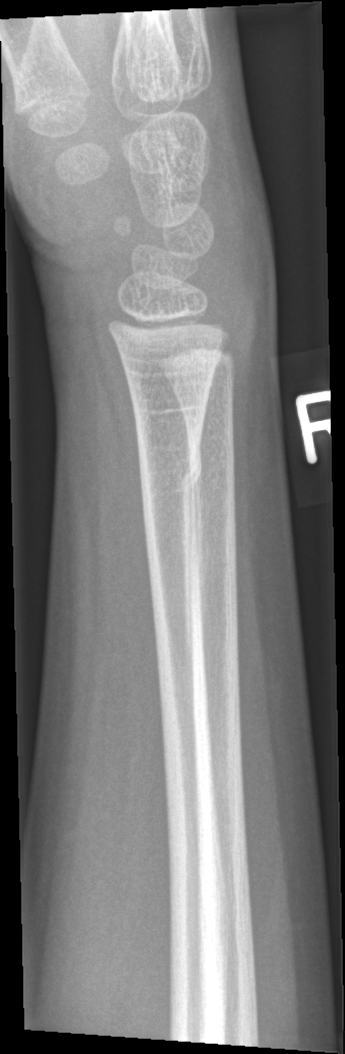 Right pediatric wrist radiograph; lateral view; age 6.9 y, boy:
ao: 23r-M/2.1
fracture: bbox(137, 441, 207, 516)